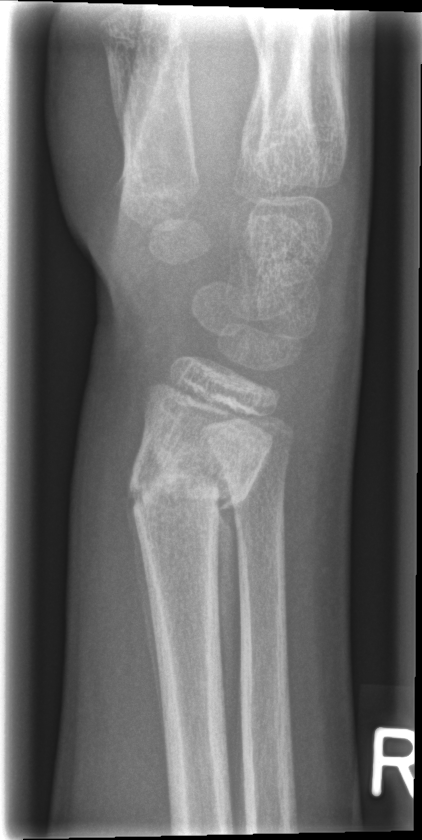
R wrist radiograph —
Periosteal new bone: 2 @ (129, 514, 164, 733) (211, 514, 236, 731)
AO/OTA: 23r-M/3.1
Fracture: 1 @ (126, 435, 258, 524)